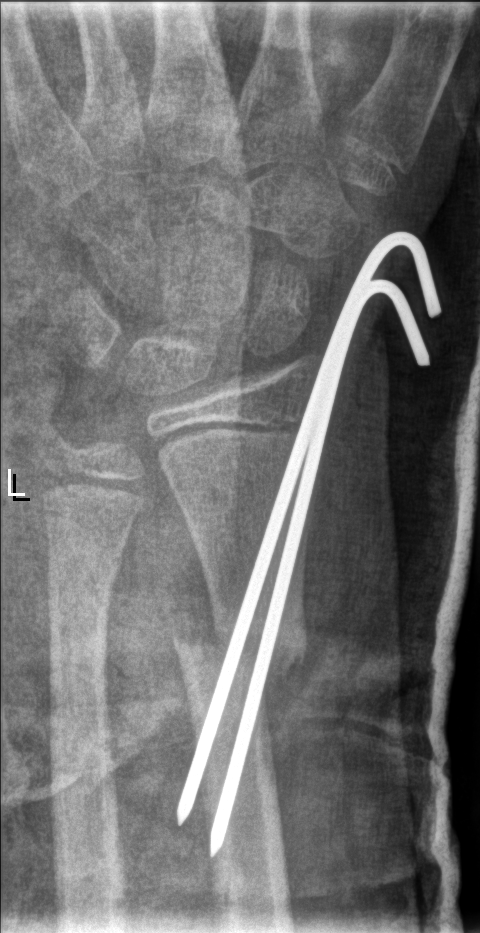 Frontal | left wrist plain film —
Findings: Fx — (167, 618, 313, 694). Hardware: (174, 228, 442, 861).